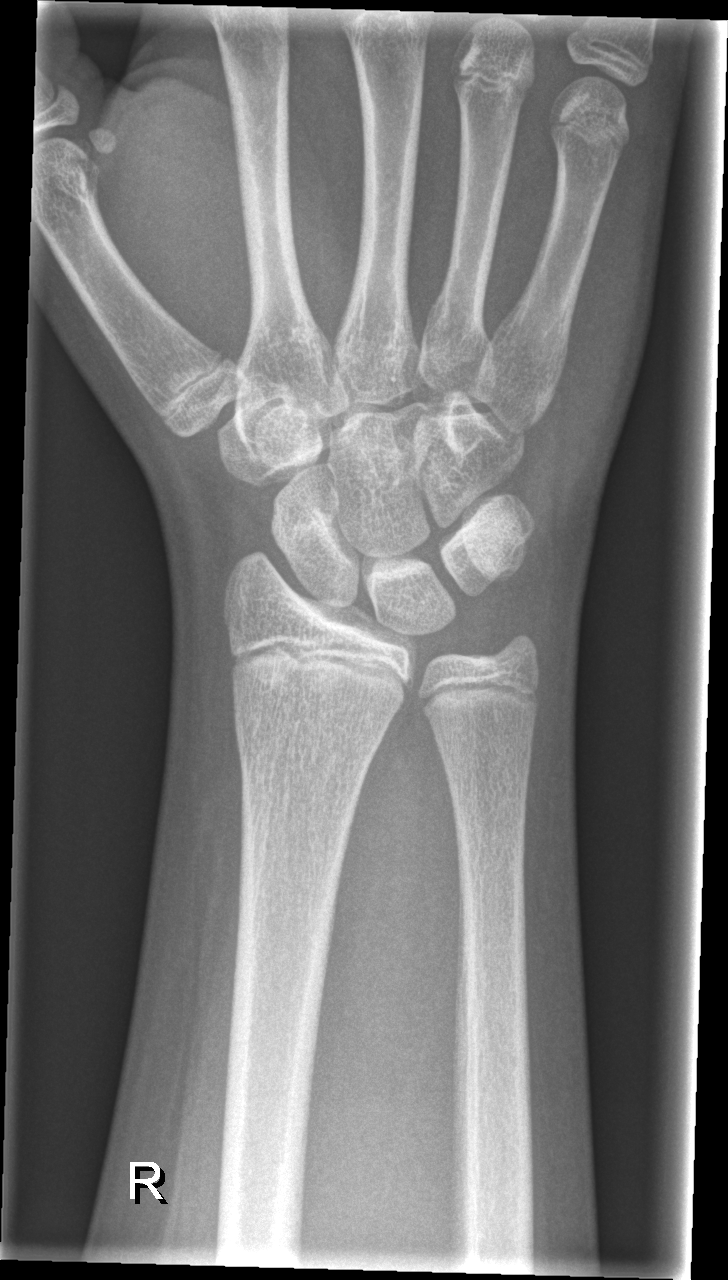

Right wrist pediatric wrist radiograph, PA/AP projection, findings marked uncertain by the reading radiologist:
No fracture annotation.